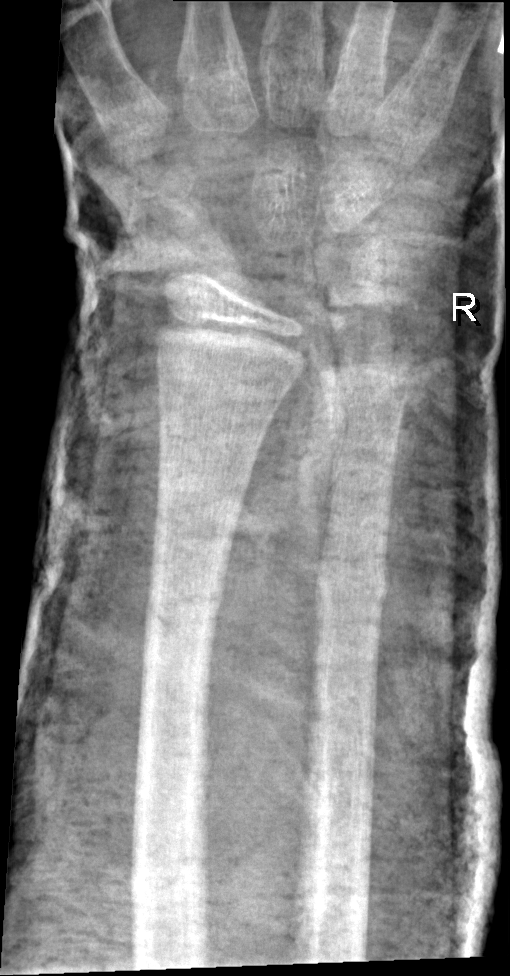
R wrist X-ray · PA · 7.4-year-old male · cast in situ.
bone fracture = bbox(141, 563, 231, 655); bbox(304, 545, 395, 627)